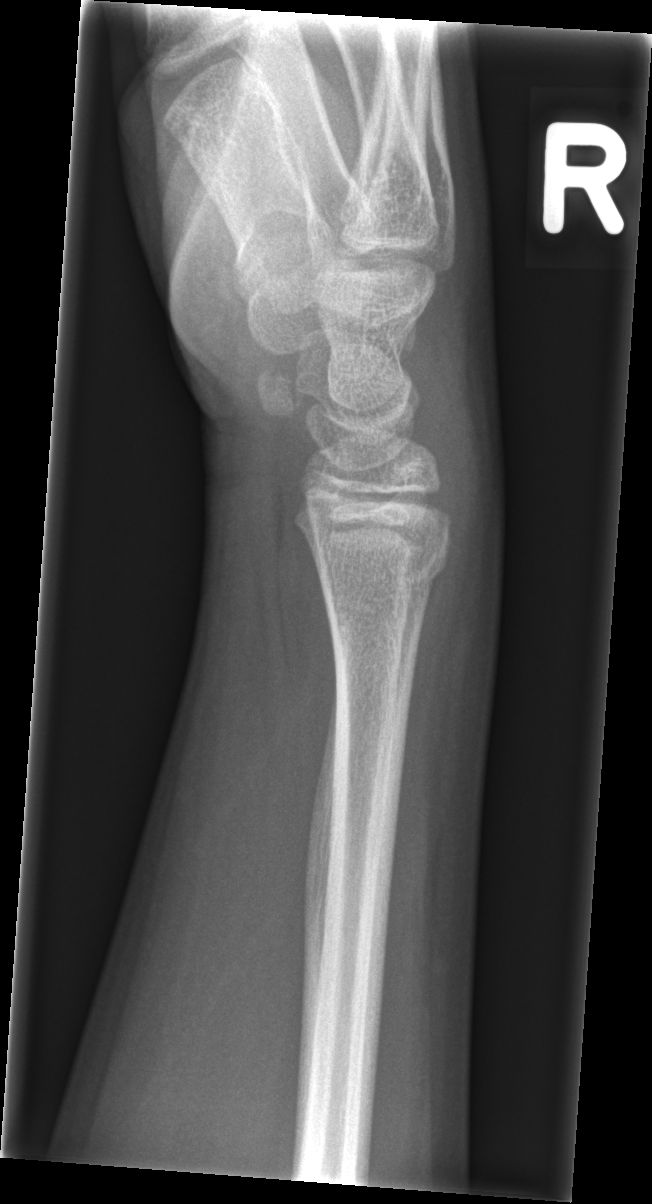

Rt wrist XR; lateral view; age 12.4 y, boy; presentation radiograph; image size 652x1204:
(boxes as x1,y1,x2,y2 (top-left / bottom-right, pixel units))
Q: What is the AO/OTA classification?
A: AO code 23r-M/2.1
Q: Fracture present?
A: Fx: 312,533,456,603